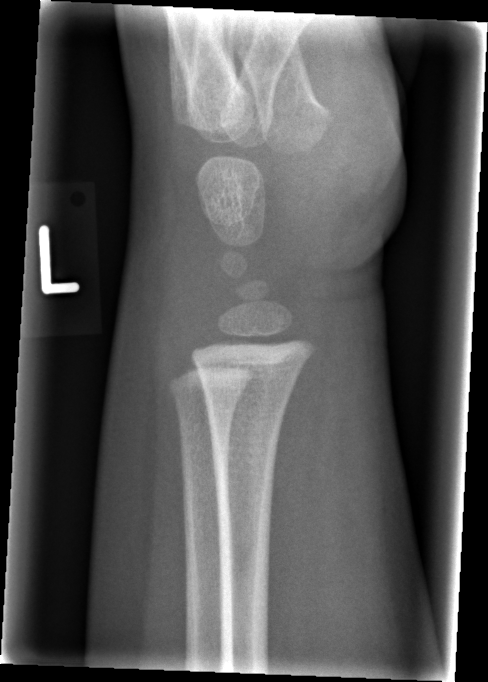

Lt plain radiograph of the wrist · lat projection · initial study · 488 x 682 px
FINDINGS — No Fx annotated.